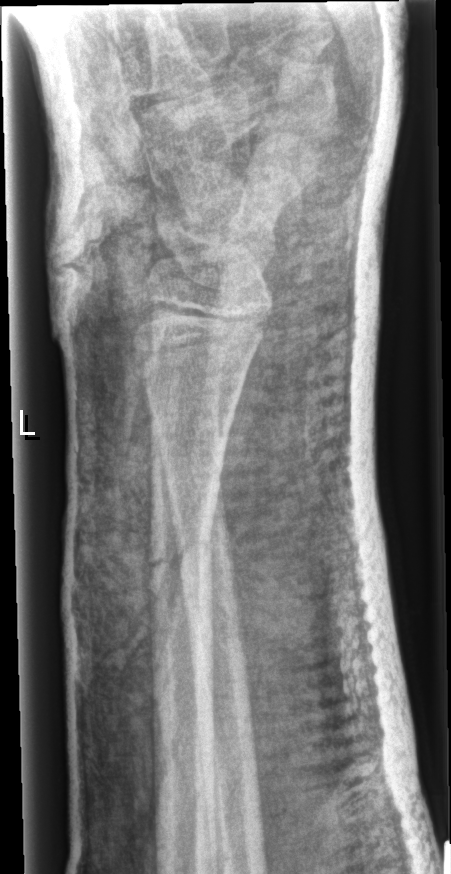
Left wrist plain radiograph of the wrist, lat view, in cast —
AO classification = 23r-M/3.1; 23u-M/2.1
Fx = 1 @ bbox(147, 519, 221, 605)